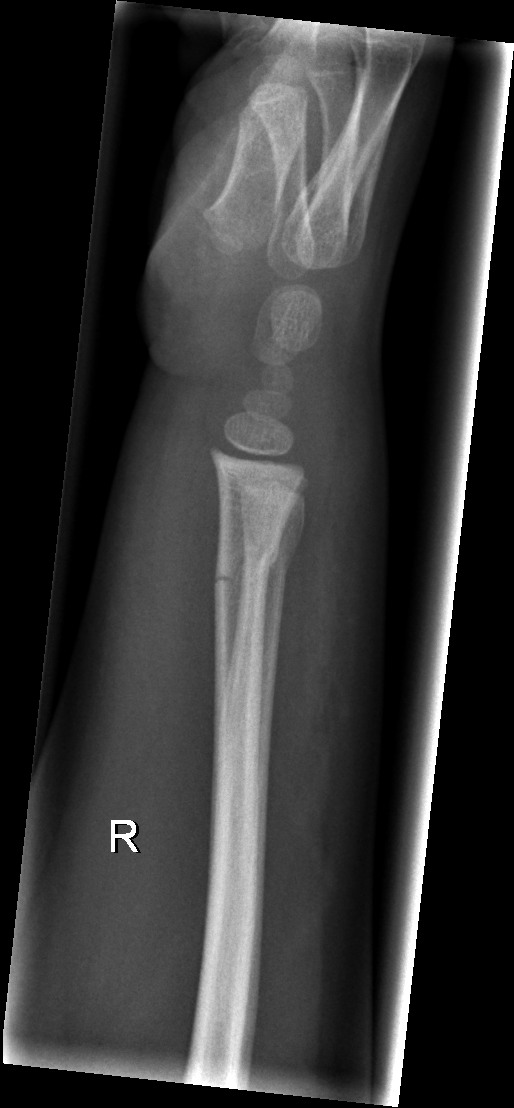 Lateral; Rt plain radiograph of the wrist; age 3.8 y, male; 74.0 mm image width —
FINDINGS: Fx — 240,513,311,582; 210,543,282,598. AO code 23-M/2.1.